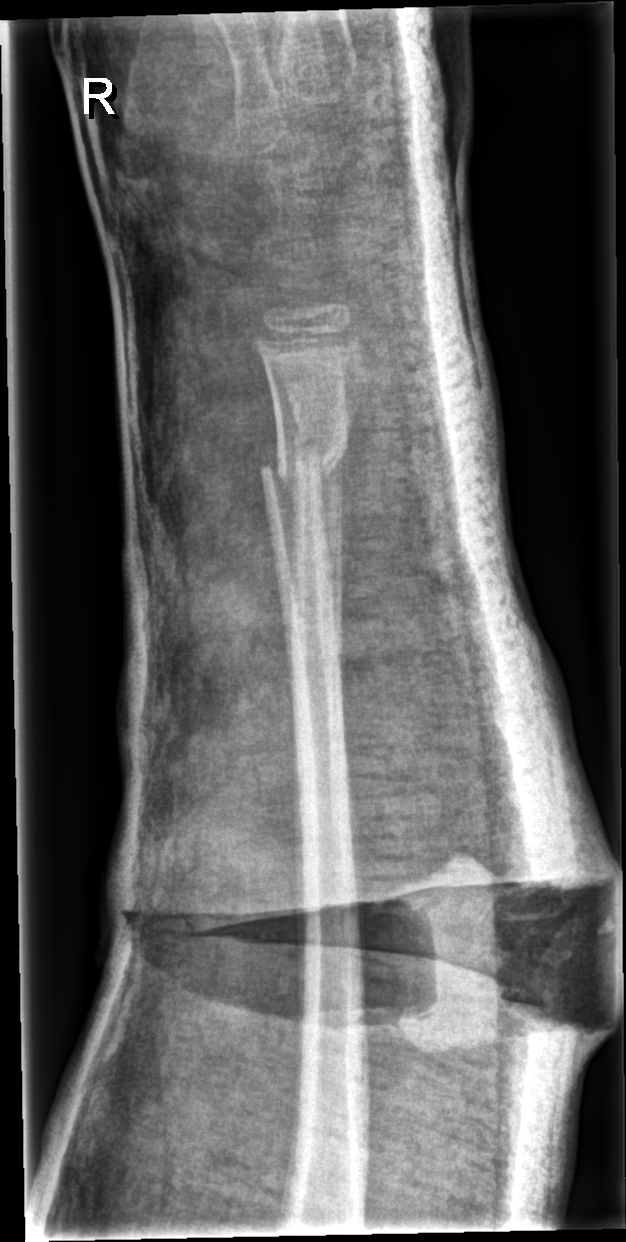 R wrist radiograph; lat view; age 6.2 y, male
Bone fracture: 1 @ bbox(257, 430, 353, 490)
AO classification: 23r-M/3.1; 23u-M/2.1